AP projection; left wrist XR; age 13.2 y, male; 673x1136:
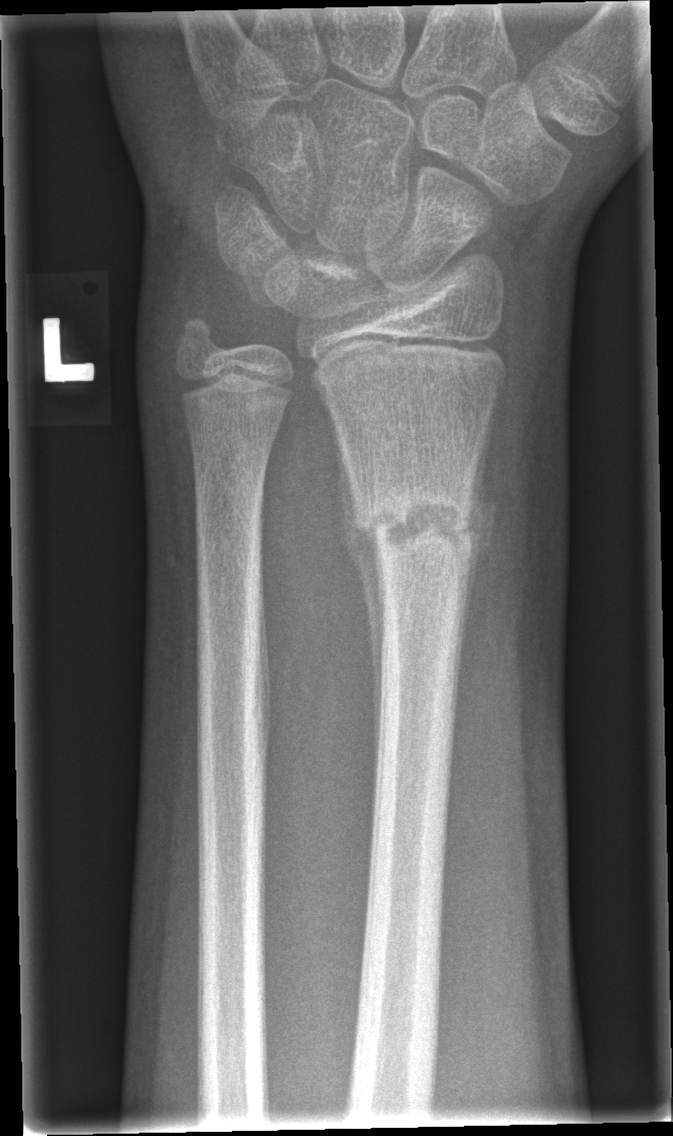 Periosteal new bone: <331,410>-<385,775> <459,404>-<497,661>
Osteopenia: present
Bone fracture: 2 @ <348,477>-<480,576>; <169,308>-<230,365>